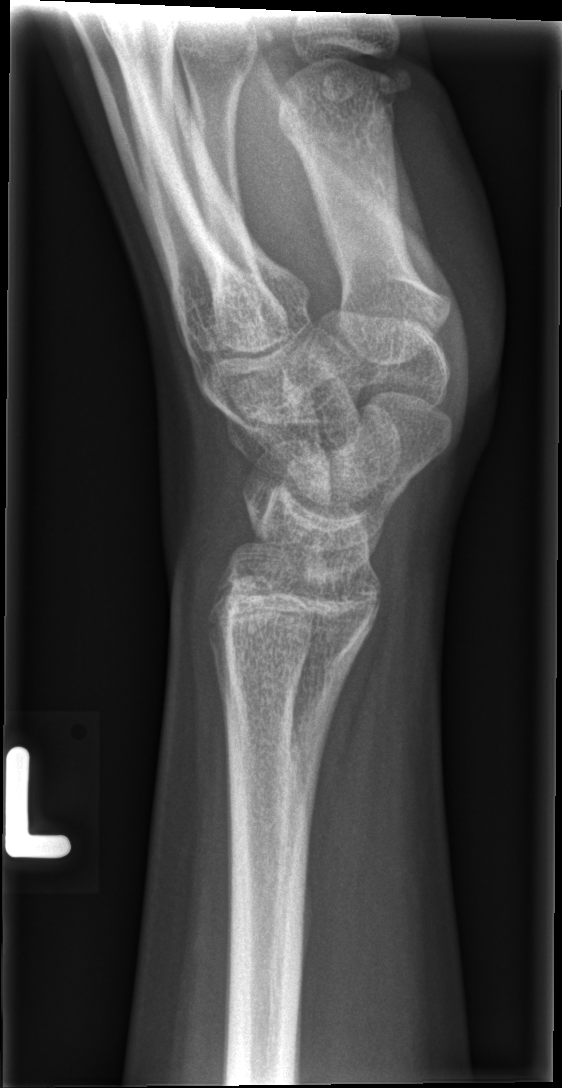 Left wrist X-ray, lateral, acquired on Siemens, image width 80.9 mm:
No fracture annotation.